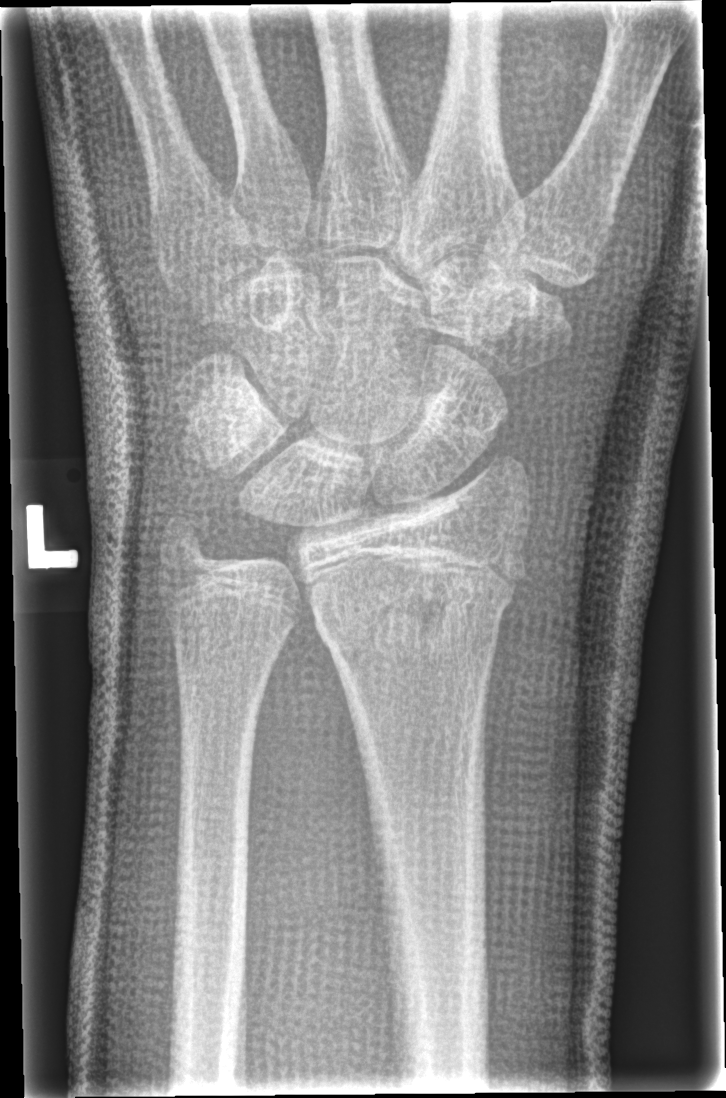
PA/AP view, L plain radiograph of the wrist, cast present, acquired on Siemens, image size 726x1098.
Fx — (left=309, top=566, right=514, bottom=663); (left=154, top=506, right=220, bottom=571). Fracture classified AO/OTA 23r-M/3.1; 23u-E/7.